Right wrist plain film, PA projection, boy, 7.6 yo, cast present —

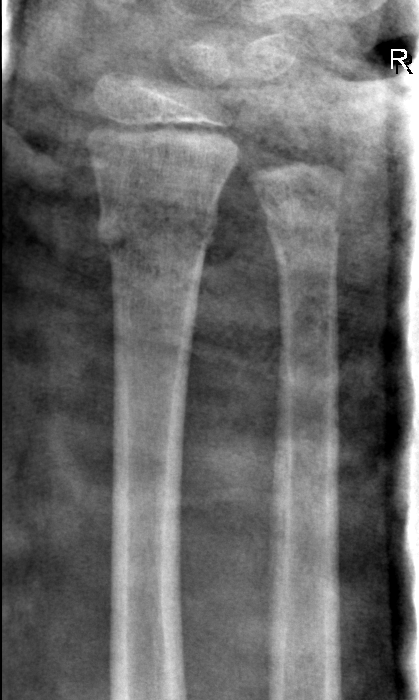

Findings: (boxes as x1,y1,x2,y2 (top-left / bottom-right, pixel units)) Fracture classified AO/OTA 23r-M/3.1; 23u-M/2.1. Bone fractures — bbox(93, 201, 220, 259) bbox(262, 202, 345, 249).